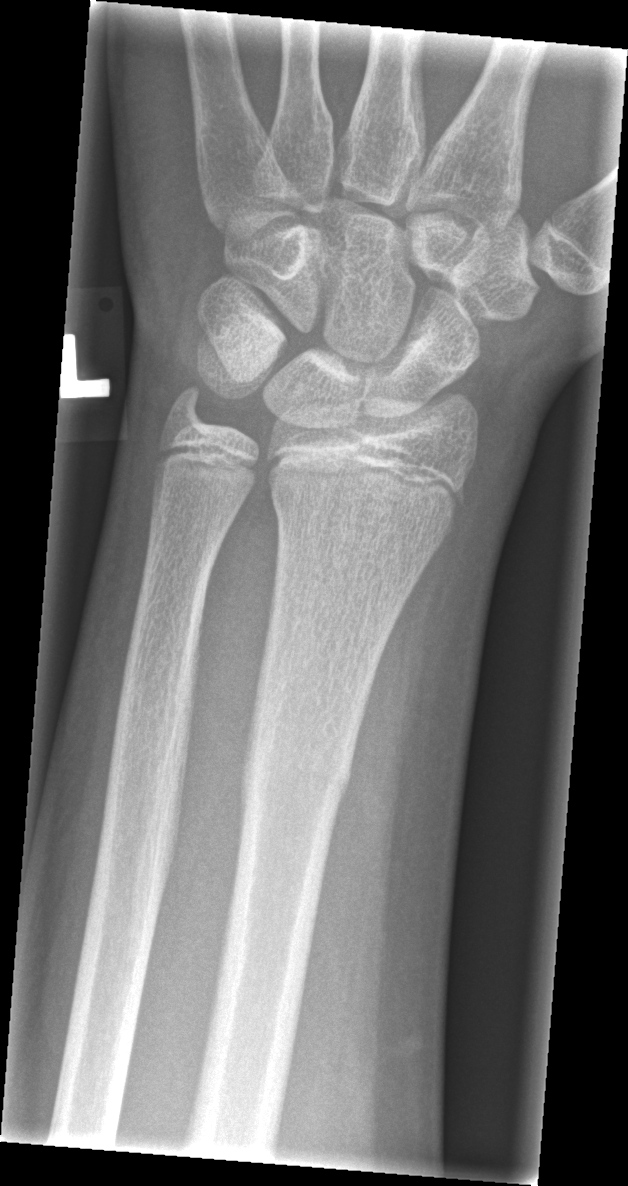
PA/AP projection | left wrist X-ray | boy, 14.4 yo.
FINDINGS: Fracture classified AO/OTA 22r-D/2.1. Fracture — (left=235, top=728, right=362, bottom=820).